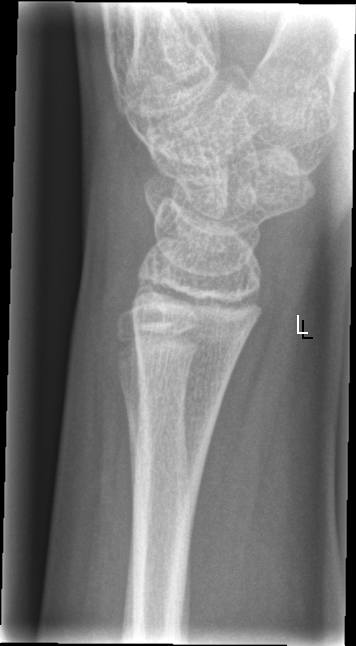 Lateral projection; left wrist radiograph; Siemens —
bone fracture: none labeled